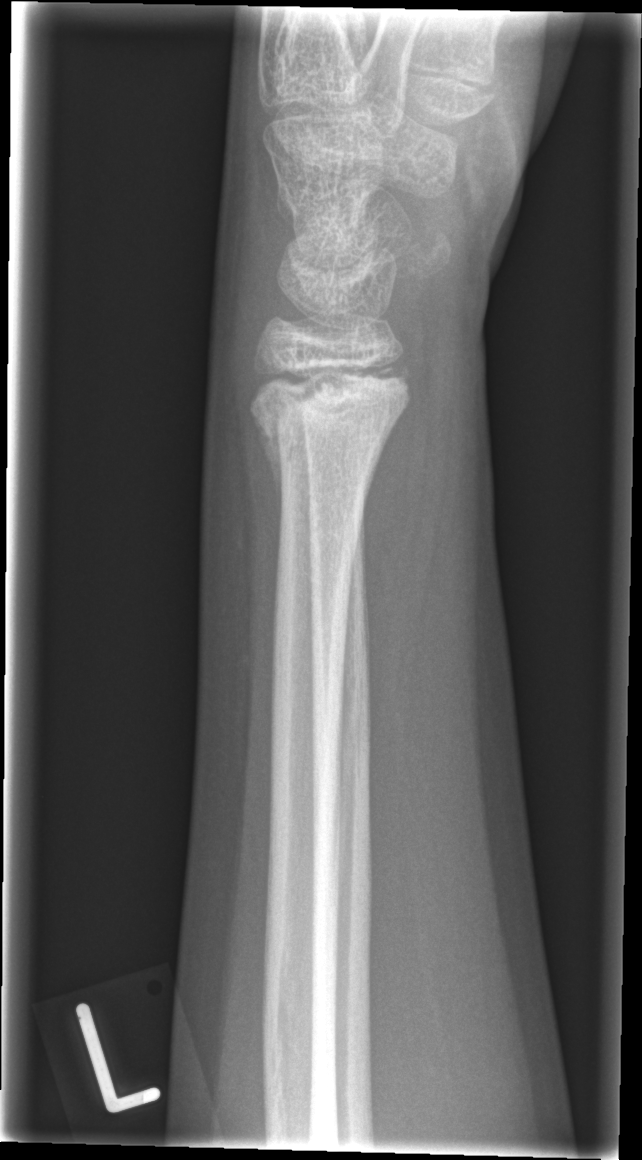 Lateral view, left wrist radiograph, 642x1160 —
One periosteal thickening at 252 408 285 574. AO code 23r-E/2.1. Reduced bone mineral density. Bone fracture identified at 247 351 418 471.